Posteroanterior view; R wrist plain film; 3.2y M; acquired on Siemens:

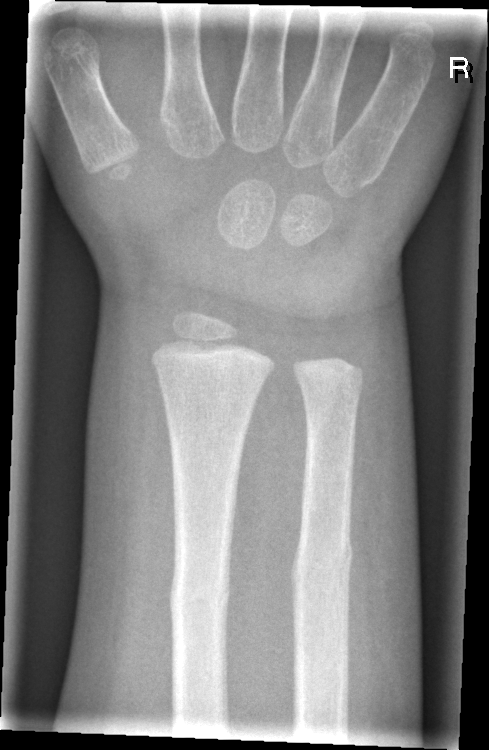
Two bone fractures at <289,527>-<355,603>; <166,564>-<233,628>.
AO code 22-D/2.1.